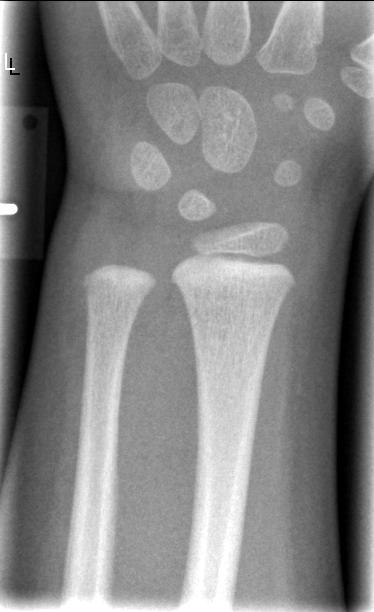
AP view; Lt wrist XR; age 4.4 y, girl; presentation radiograph:
fracture: none labeled